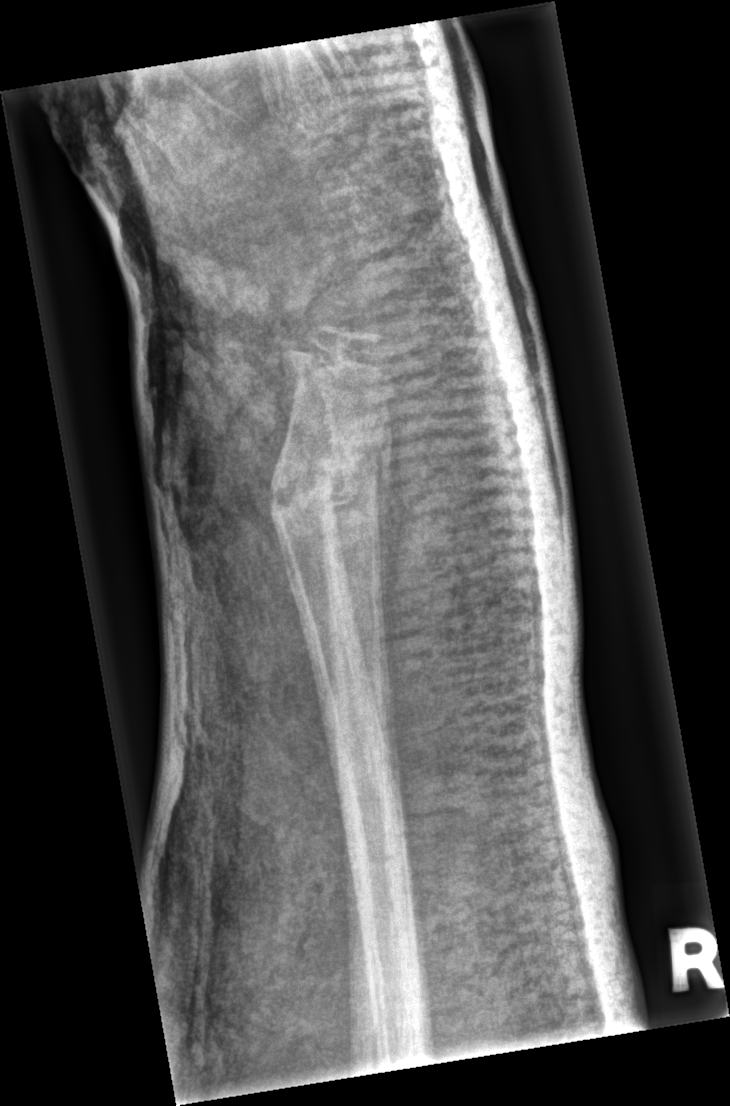 Lateral view | right wrist X-ray | age 6.5 y, boy —
{
  "_coords": "boxes as x1,y1,x2,y2 (top-left / bottom-right, pixel units)",
  "ao": "23-M/3.1",
  "fracture": "265 429 394 545"
}